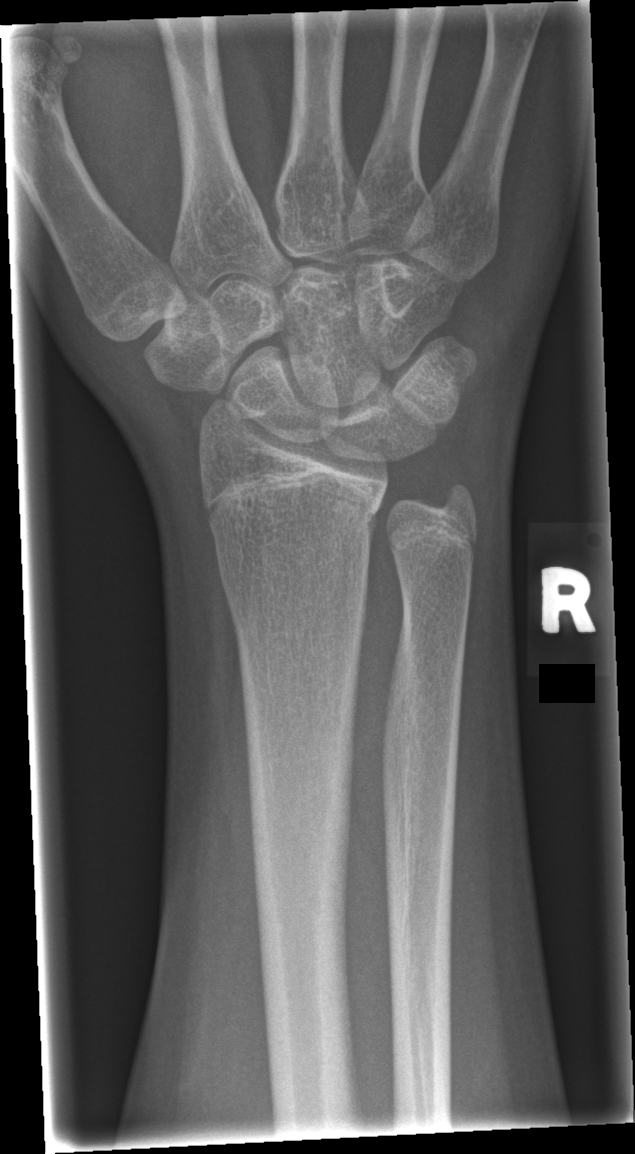 PA/AP view | right wrist XR | age 14.4 y, girl —
- No Fx annotated.